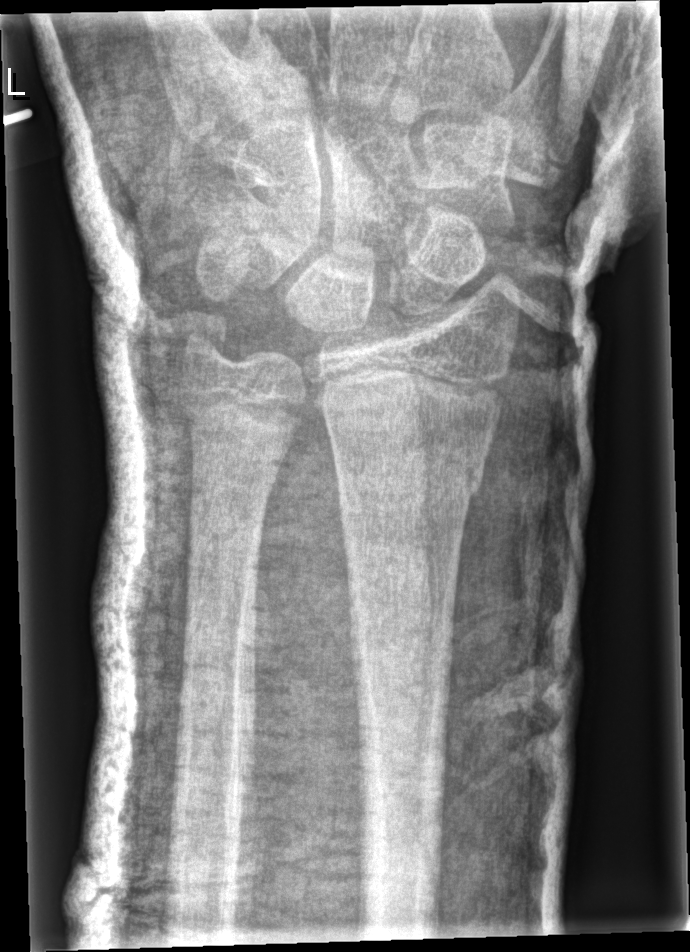
Left plain radiograph of the wrist | PA/AP projection | age 13.2 y, male | subsequent exam | cast present | 690x952.
Fx identified at <330,450>-<487,525>; <177,309>-<238,377>.